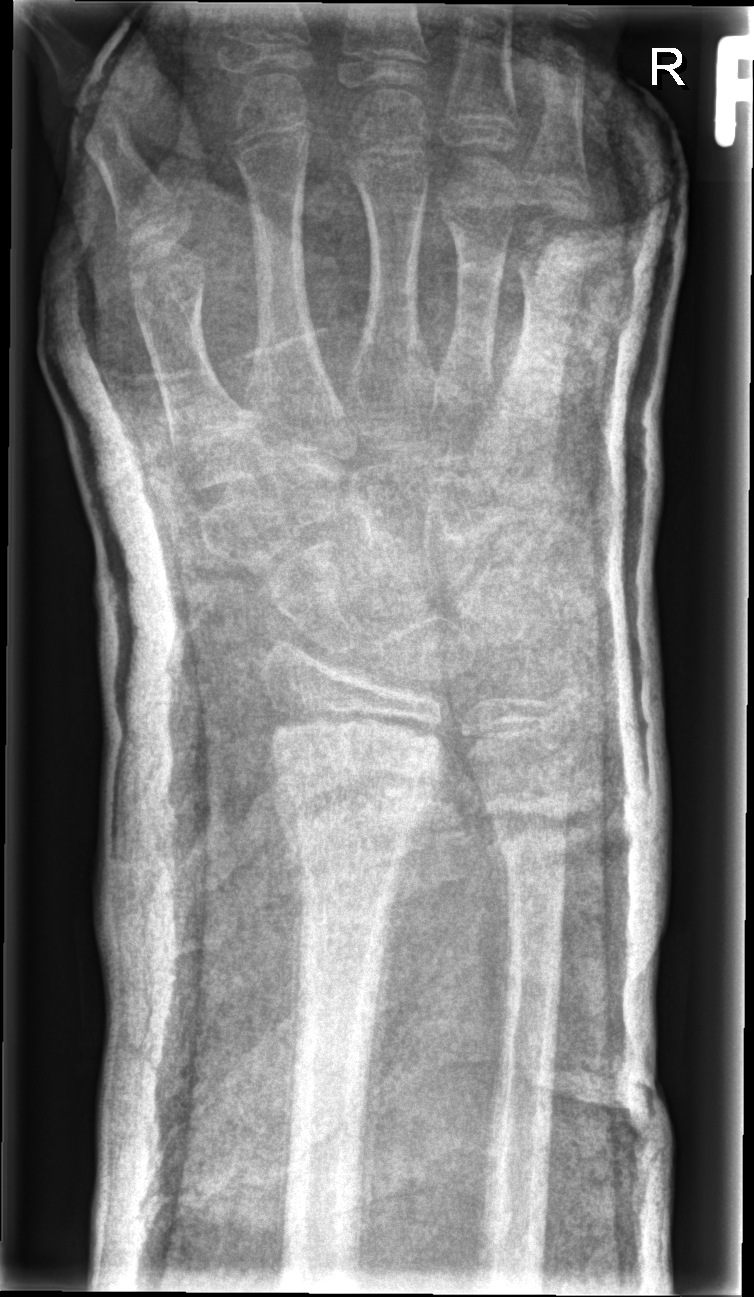

AP, R wrist X-ray, imaged through cast —
Periosteal reaction — (355, 799, 443, 1295), (279, 821, 306, 1285), (492, 815, 510, 1032). Fx identified at (263, 741, 437, 858), (489, 814, 570, 890). Fracture classified AO/OTA 23r-E/2.1; 23u-M/2.1.